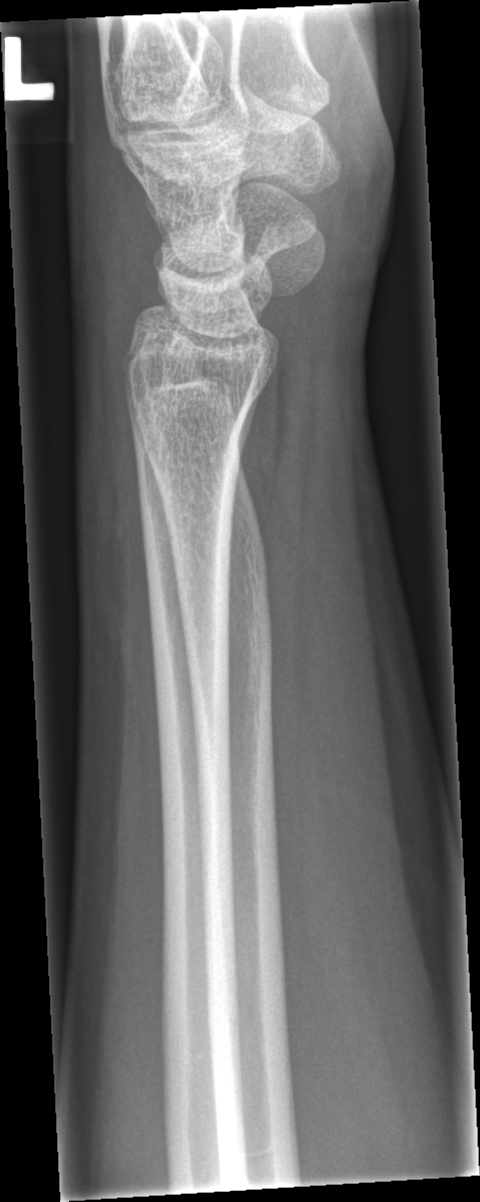

Lat view, left wrist pediatric wrist radiograph, 16-year-old female, initial study
FINDINGS — Fx: none.